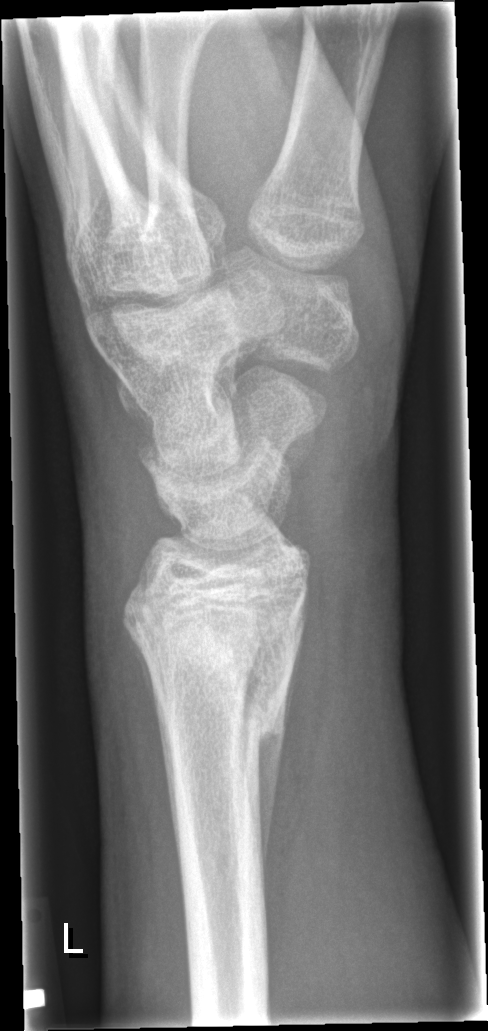

Lat; L pediatric wrist radiograph; subsequent exam; image width 70.3 mm.
(boxes as x1,y1,x2,y2 (top-left / bottom-right, pixel units))
AO/OTA: 23r-M/3.1
Fx: 1 @ 122 587 289 756
periosteal new bone: 1 @ 247 682 288 881